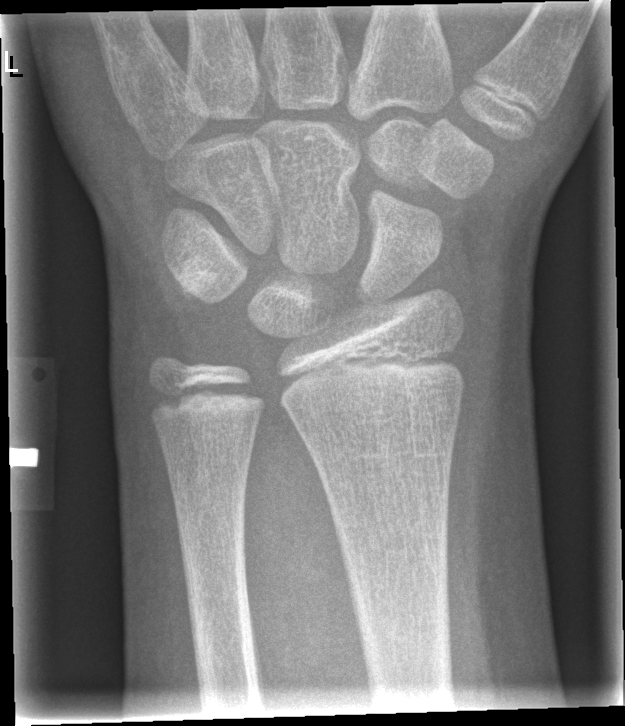
PA/AP view · L wrist radiograph · age 10.8 y, male · index exam —
AO classification: 23r-M/2.1
bone fracture: present but not clearly seen in this view